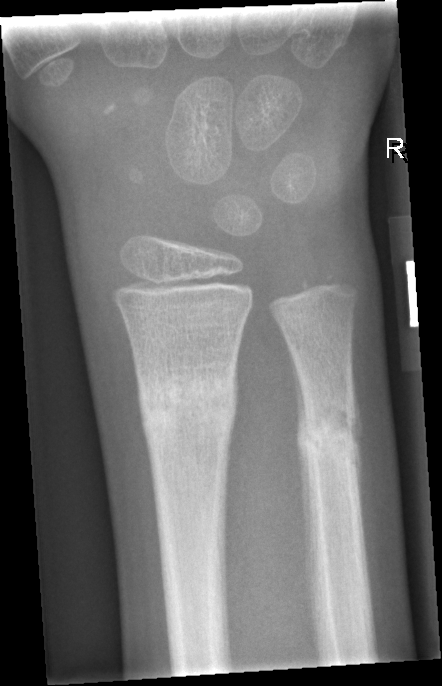 PA/AP | Rt plain radiograph of the wrist | age 5.7 y, boy | Siemens
Bone fracture identified at <129,355>-<246,456>; <290,401>-<363,476>.
Periosteal thickening identified at <281,332>-<314,568>, <351,340>-<365,544>.
Fracture classified AO/OTA 23r-M/2.1; 23u-M/3.1.
Osteopenia.